AP view; Lt pediatric wrist radiograph; subsequent exam —
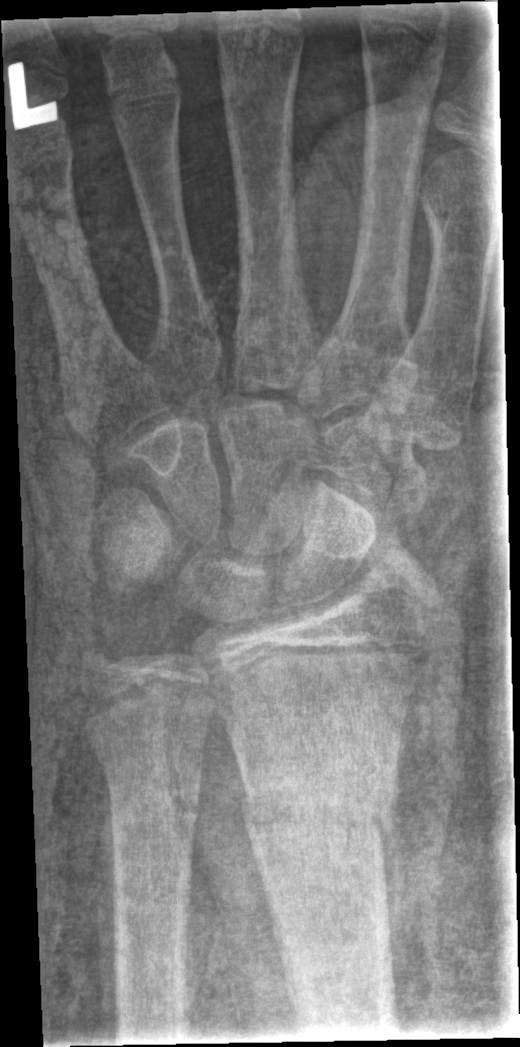

(pixel coordinates, top-left origin, xyxy)
AO/OTA = 23-M/3.1
Bone fracture = [x1=239, y1=773, x2=401, y2=856]; [x1=101, y1=742, x2=207, y2=827]